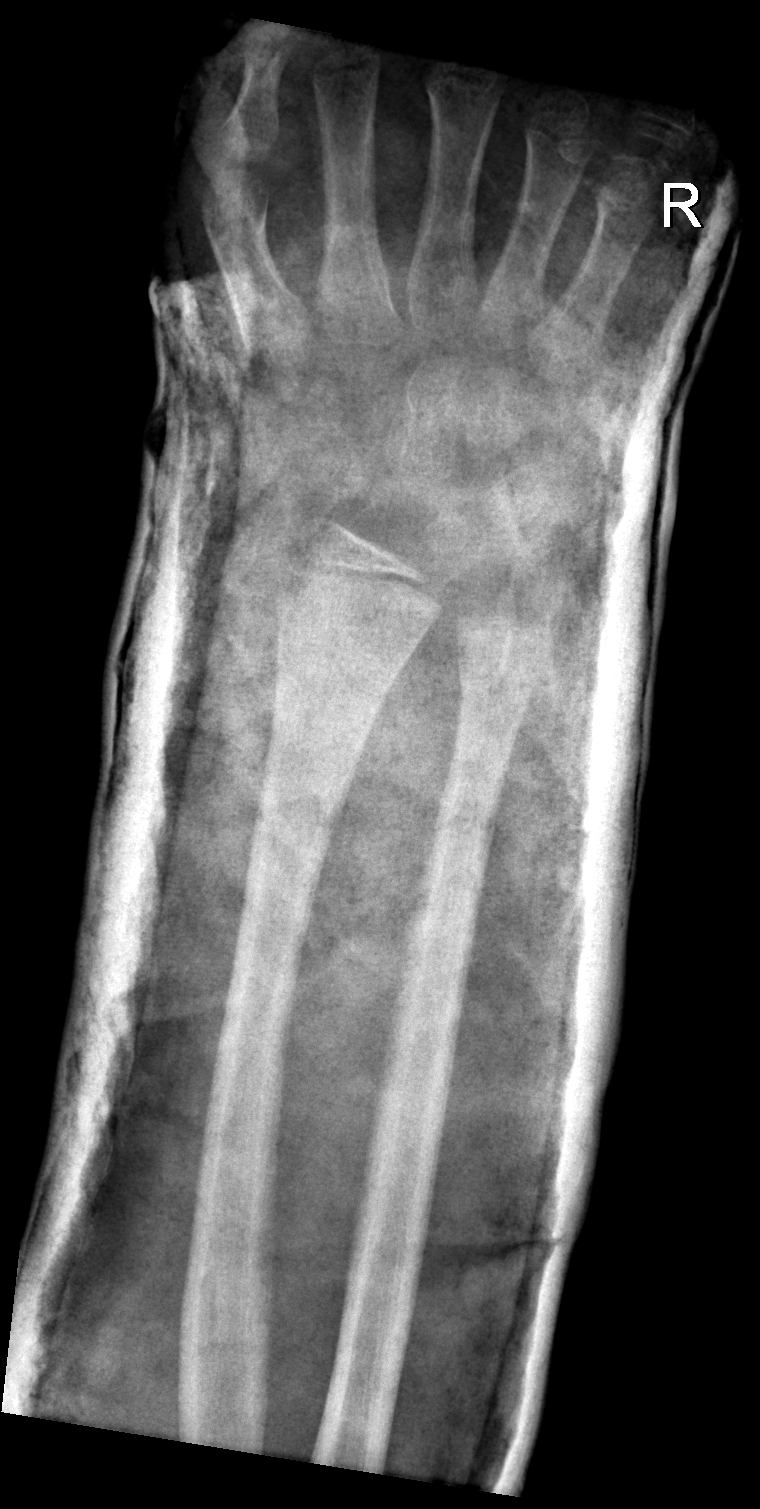 Right plain radiograph of the wrist · frontal · age 6.6 y, male · 760 by 1509 pixels.
Fracture classified AO/OTA 22-D/2.1. Bone fracture: 248 770 348 849
  429 787 506 853.